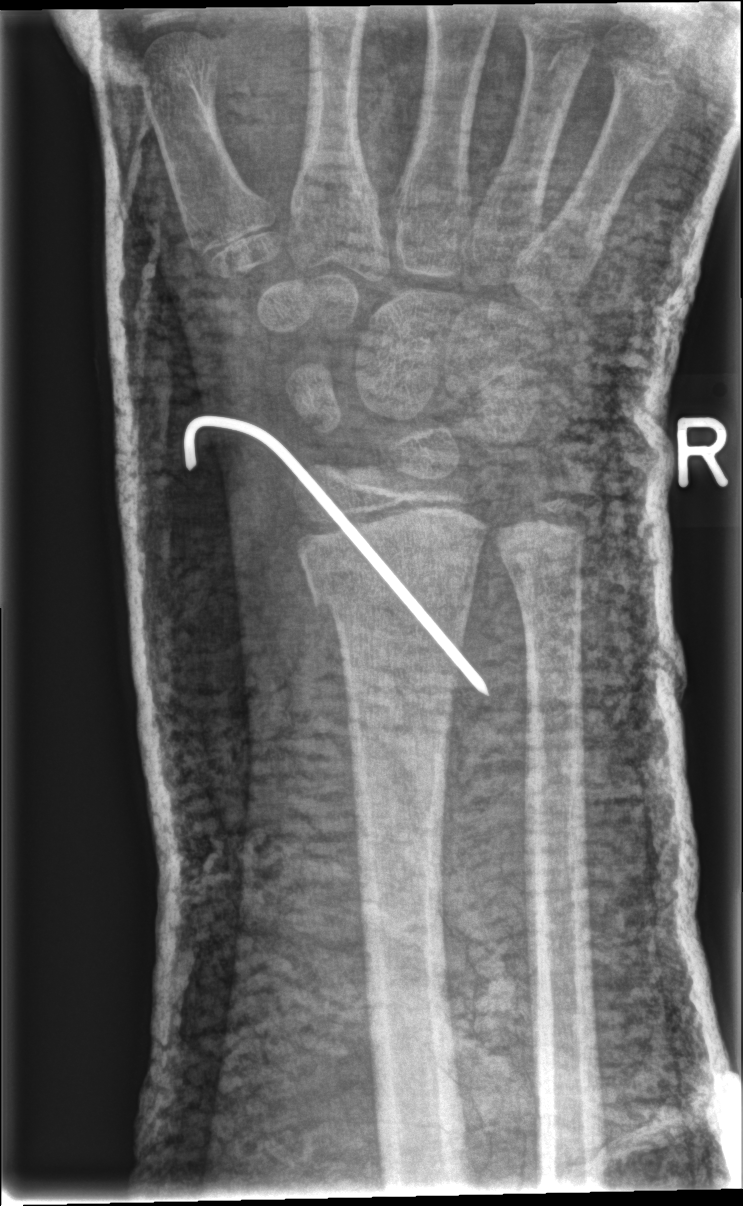
Right wrist X-ray; frontal; 743x1206 —
{
  "_coords": "boxes as x1,y1,x2,y2 (top-left / bottom-right, pixel units)",
  "ao": "23r-E/2.1",
  "fracture": "1 @ 295 511 487 619",
  "metal": "1 @ 184 417 486 694"
}